Lat view | Lt wrist X-ray | age 11.1 y, female | subsequent exam.

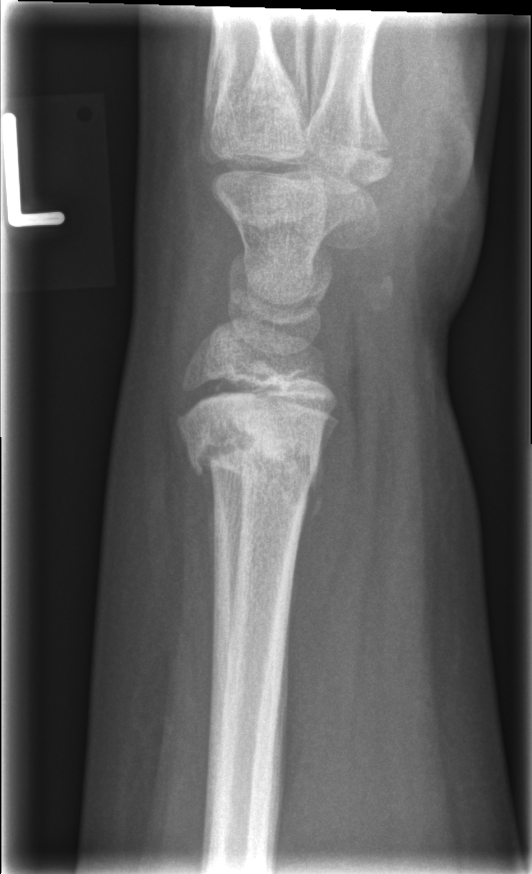

Findings: Osteopenia. Periosteal thickening — 195,443,221,646 | 294,442,327,551. Bone fracture — 172,401,332,495.